AP view | Rt pediatric wrist radiograph | female, 13.7 yo | 743 x 1122 px.
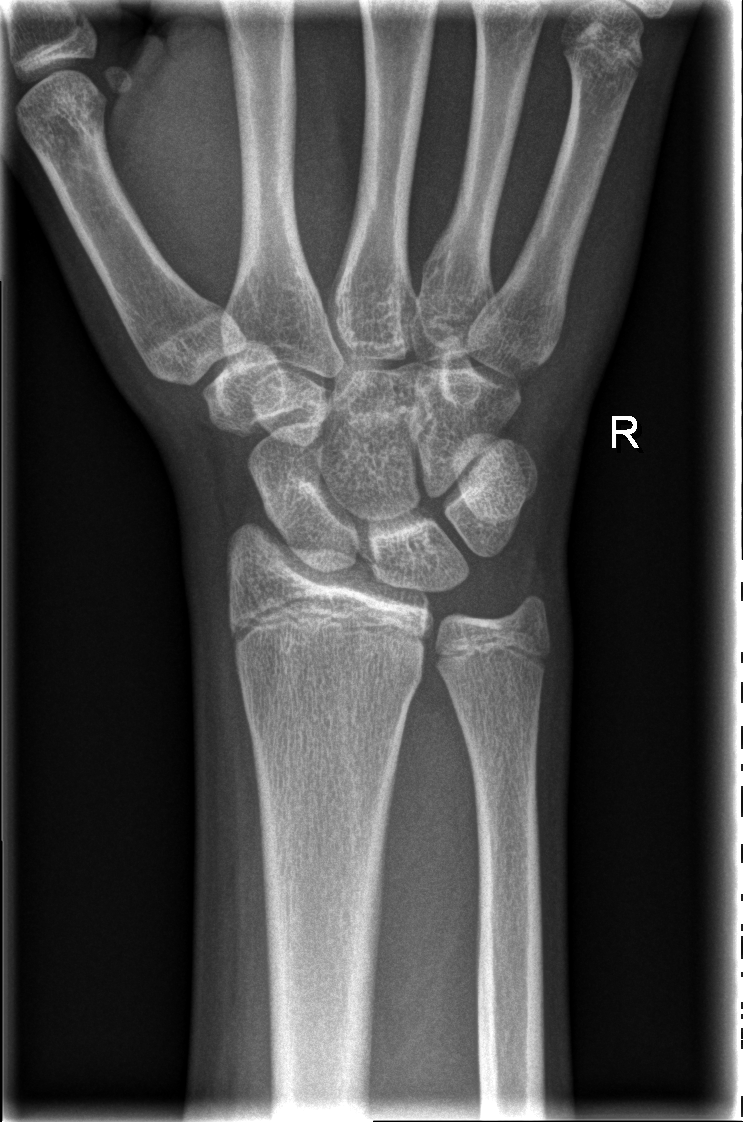 Bone fracture = none labeled